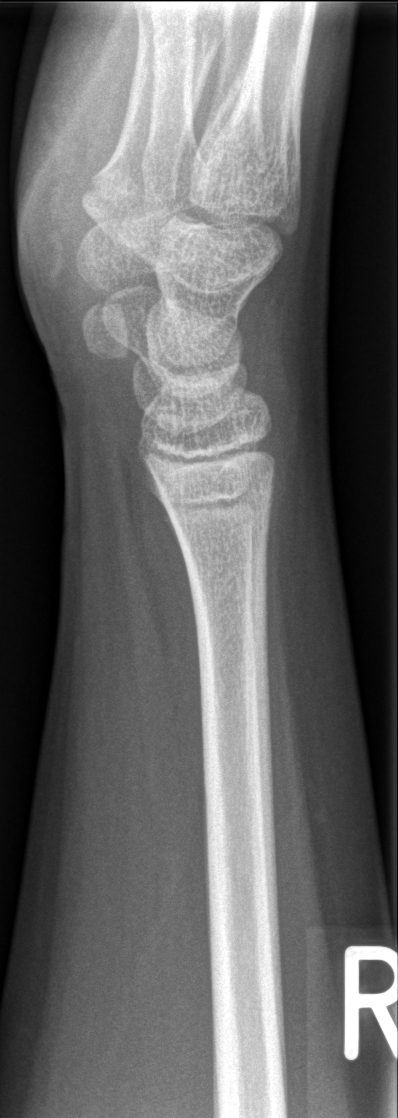 Lateral; Rt wrist XR; 10.7y F; 398 x 1118 px —
Bone fracture = none labeled